Lt plain radiograph of the wrist, PA/AP.

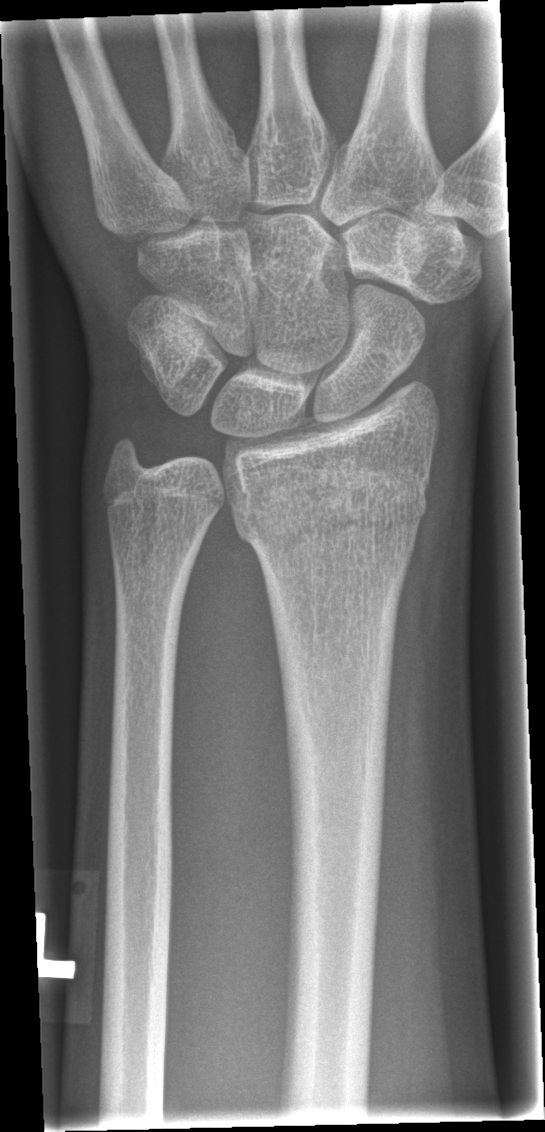 {
  "ao": "23r-M/3.1",
  "fracture": "<222,453>-<434,561>"
}